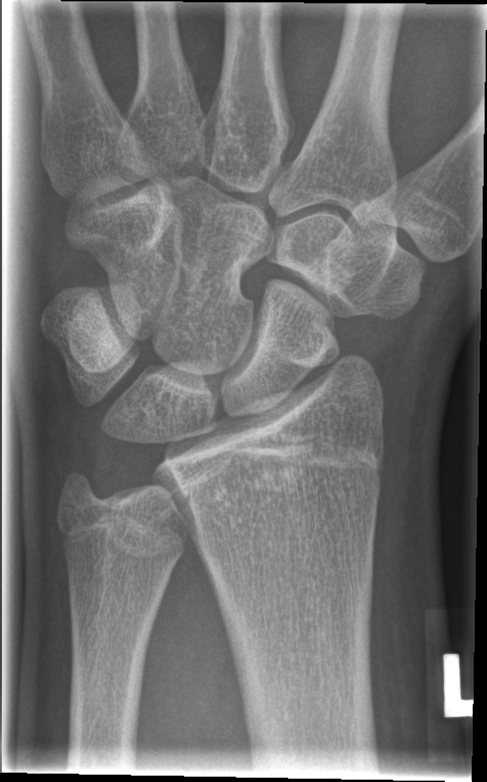 L pediatric wrist radiograph; posteroanterior; 16.3y M; index exam:
- No fracture labeled.